L wrist X-ray, initial study.

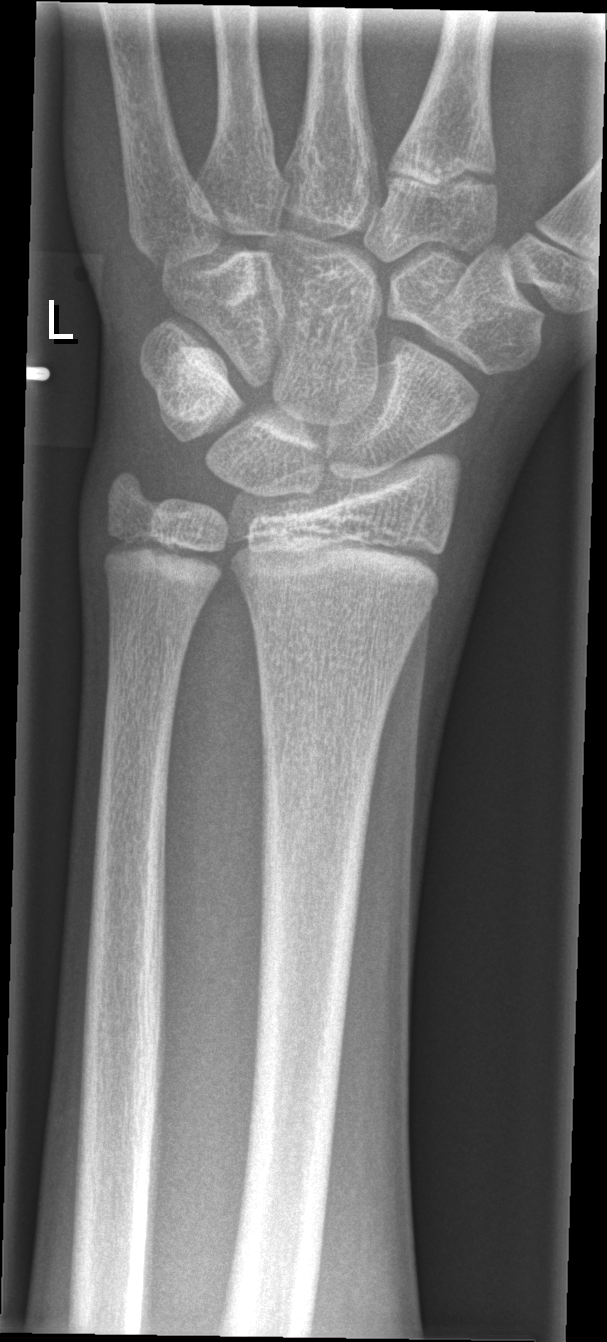

FINDINGS — No fracture bounding box.